Rt wrist plain film | lat view | index exam — 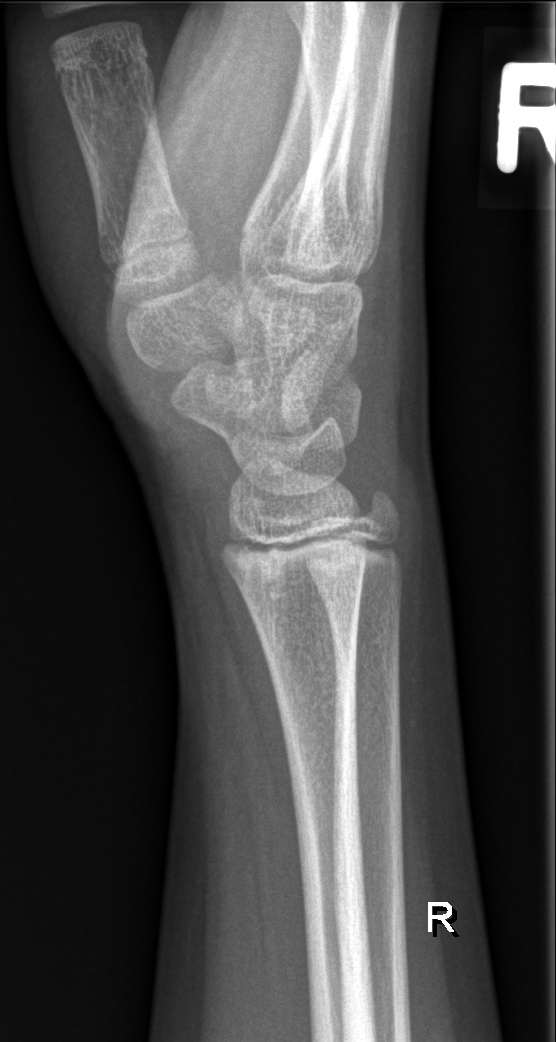
AO/OTA: 77.1.1A
Fx: 1 @ [93, 184, 195, 249]